Rt pediatric wrist radiograph, AP, male, 9.5 yo, index exam, detector: Siemens:
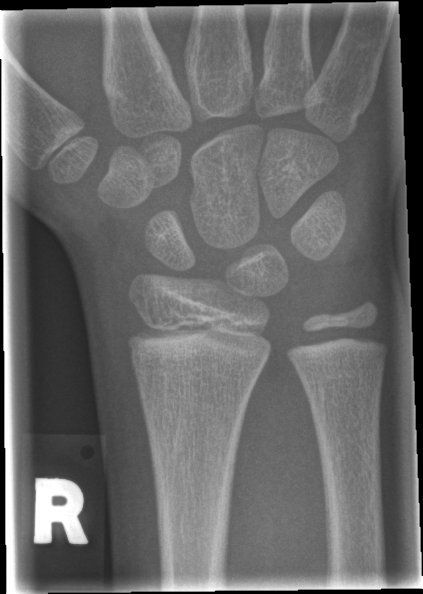

• Fx: none.